R wrist radiograph | lat | pediatric patient (girl, age 5.5) —
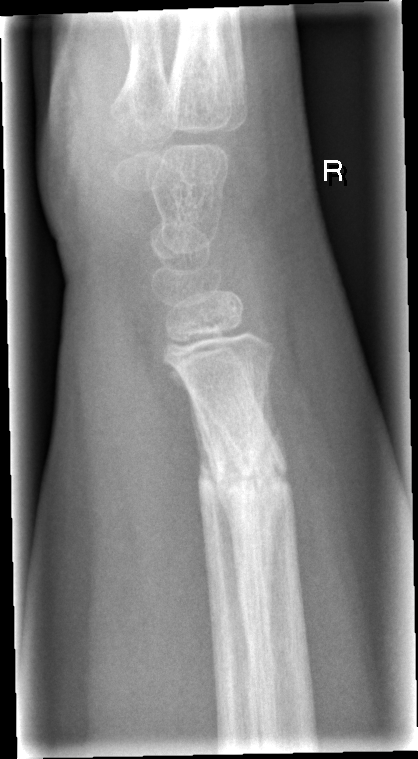 One periosteal thickening at (193, 399, 247, 574).
AO/OTA classification: 23-M/3.1.
Fx: (194, 432, 296, 513).
Decreased bone density (osteopenia).